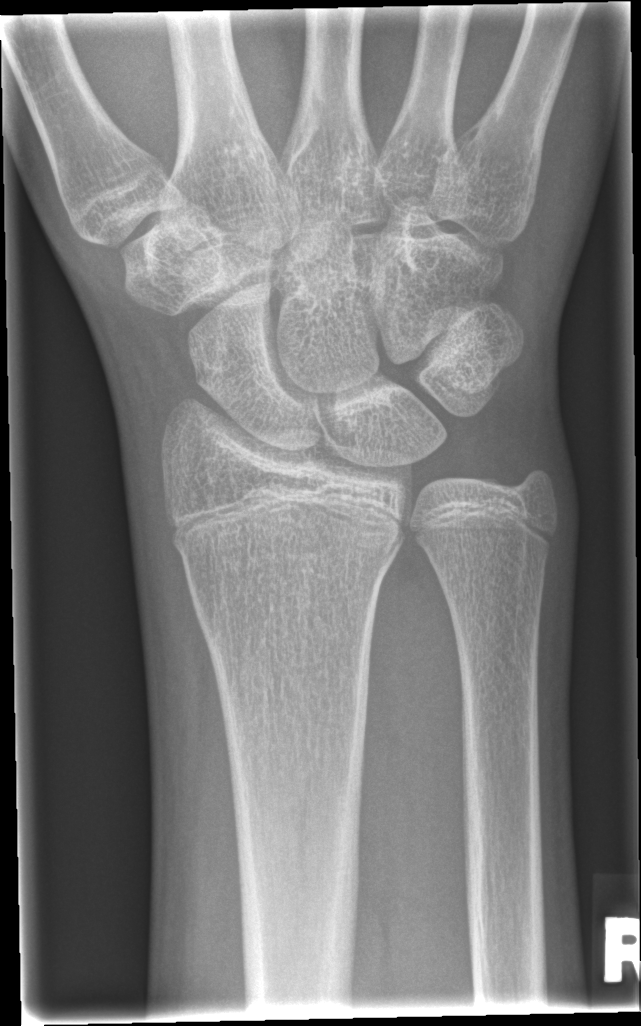

PA view, right wrist plain film, 16.1-year-old male, image 92.3 mm wide
Fx = 1 @ 168,521,402,579